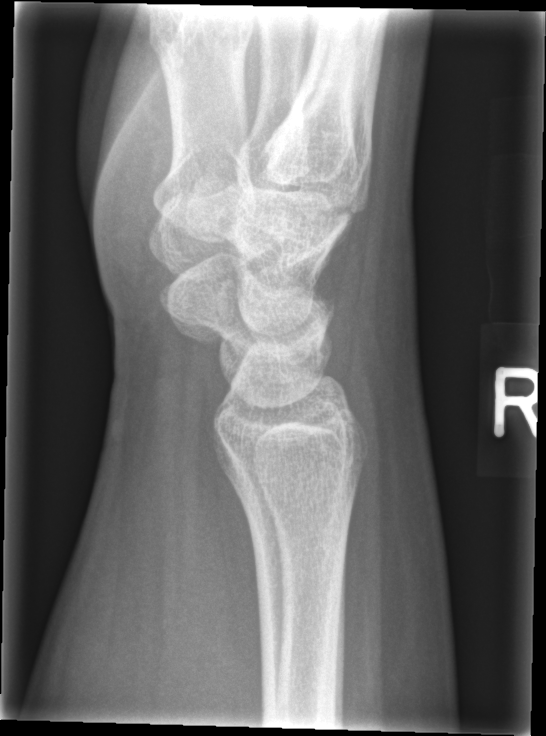
Lat projection | R plain radiograph of the wrist | 15.7y F —
fracture: none labeled